Right wrist radiograph · lateral projection · pediatric patient (boy, age 14.7) · follow-up study · in cast · 698 by 1568 pixels:
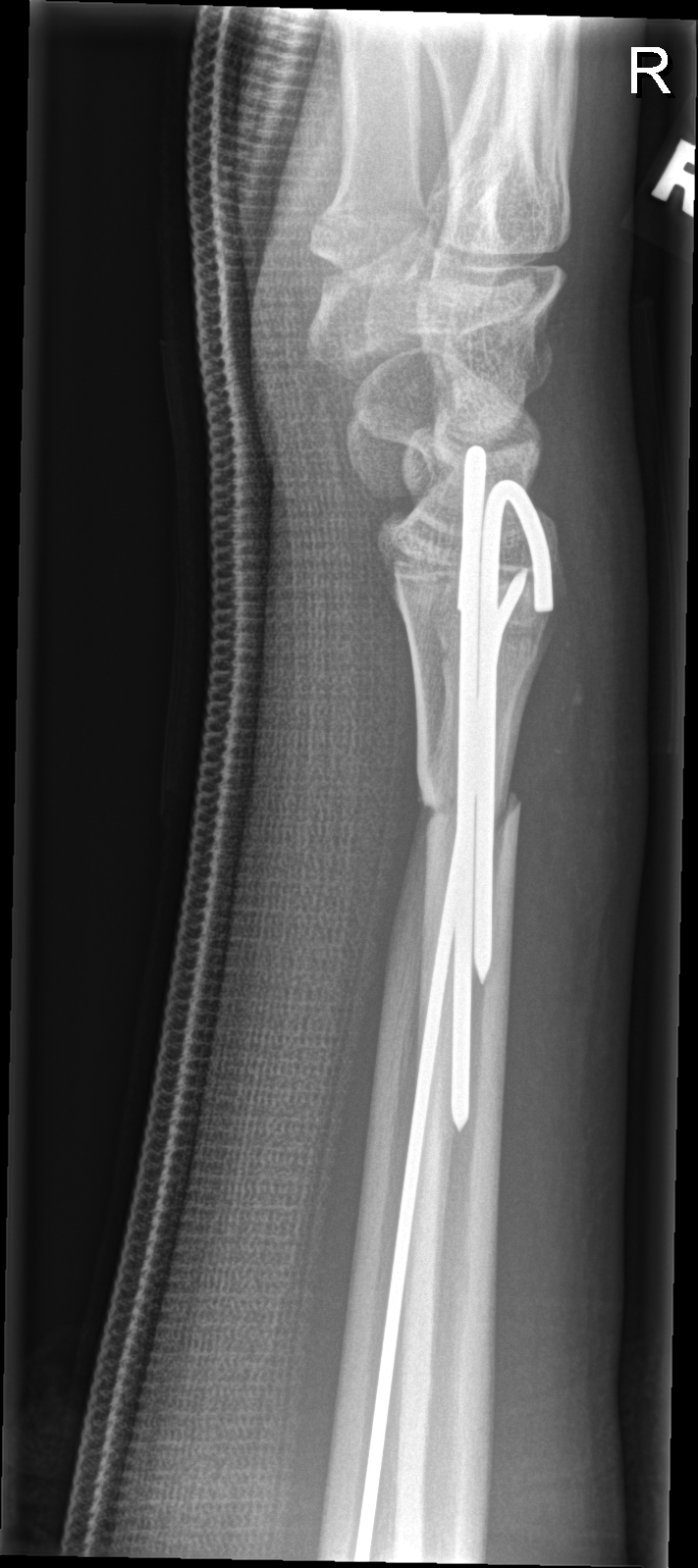
Q: Is there a fracture?
A: Bone fracture identified at 411 765 530 834
Q: Locate any hardware.
A: One metallic implant at 450 446 558 1135